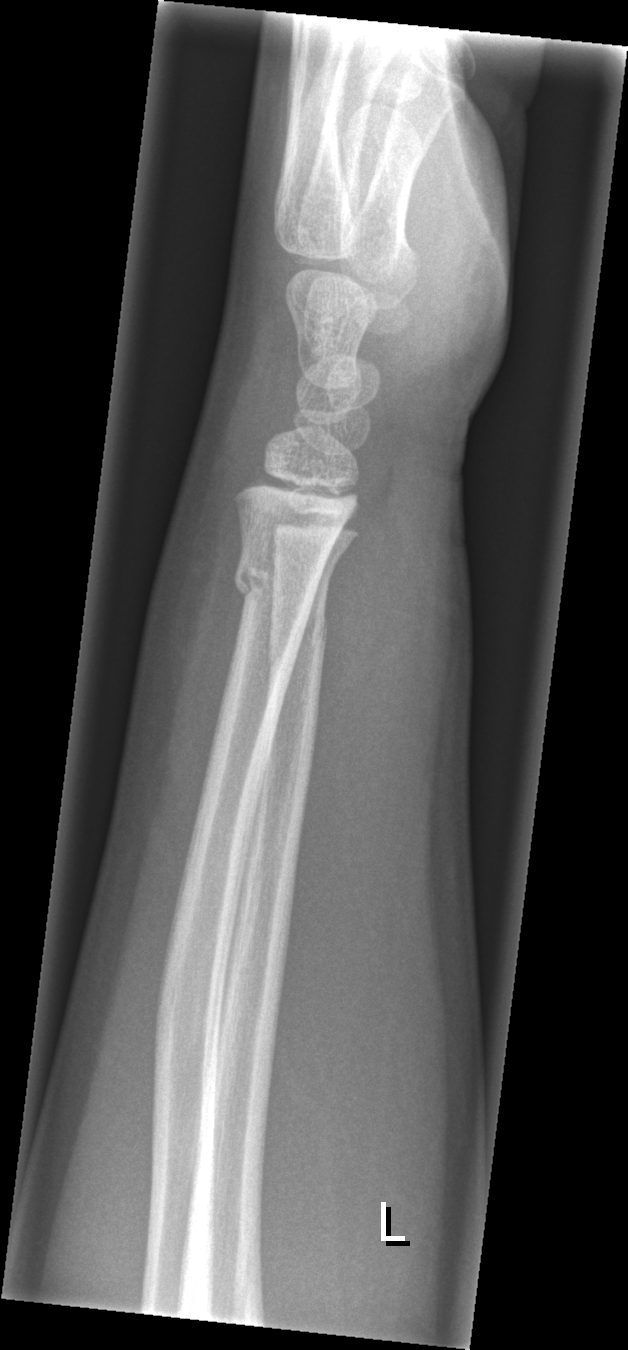
Lt wrist radiograph | lateral | age 7 y, male.
fracture: 2 @ 230 546 323 619; 266 608 330 676
pronator sign: 308 490 412 764